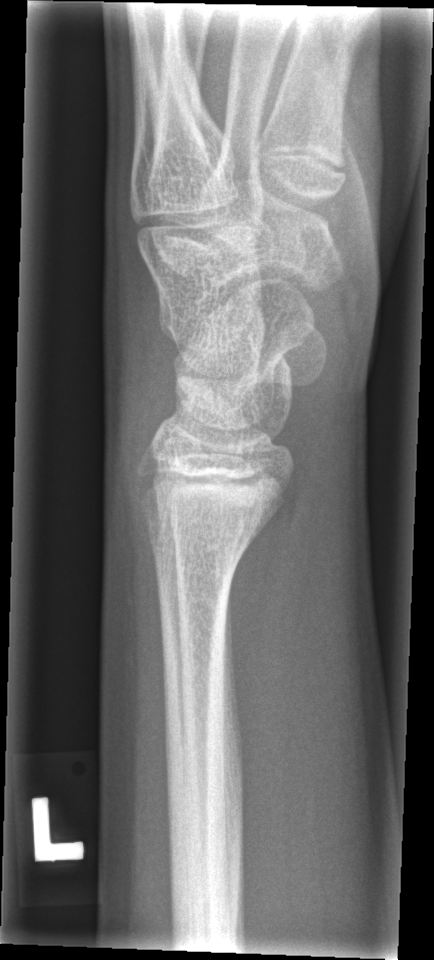 L wrist plain film, lat, 11.1-year-old female, 62.5 mm image width
Fx: none labeled